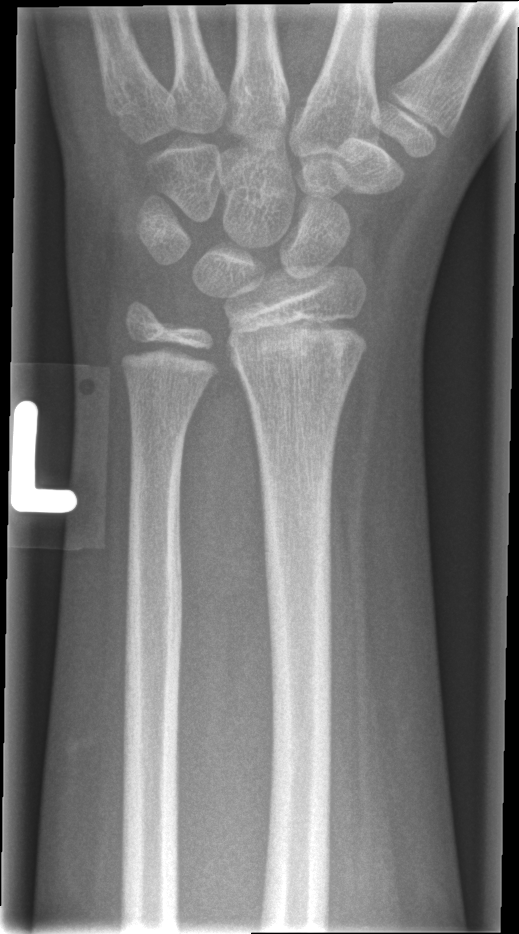 Left wrist radiograph · AP · pediatric patient (female, age 9.3)
- No Fx annotated.